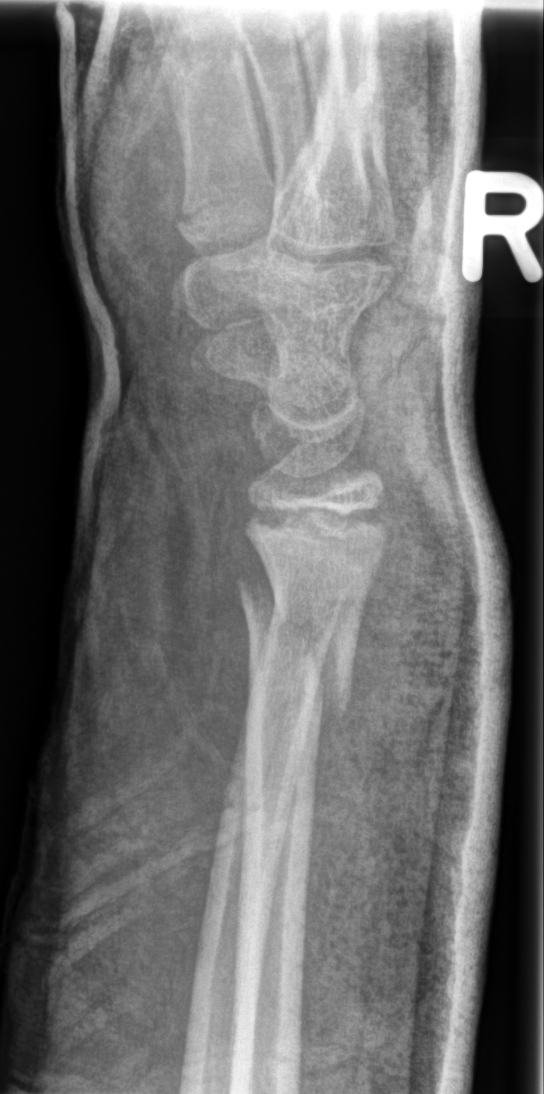 Right plain radiograph of the wrist; lateral; age 14.2 y, male; subsequent exam; image 78.3 mm wide.
AO classification = 23r-M/3.1; 23u-M/2.1; 23u-E/7
bone fracture = (left=235, top=573, right=356, bottom=723)